AP projection | right wrist X-ray | male, 6.4 yo | presentation radiograph: 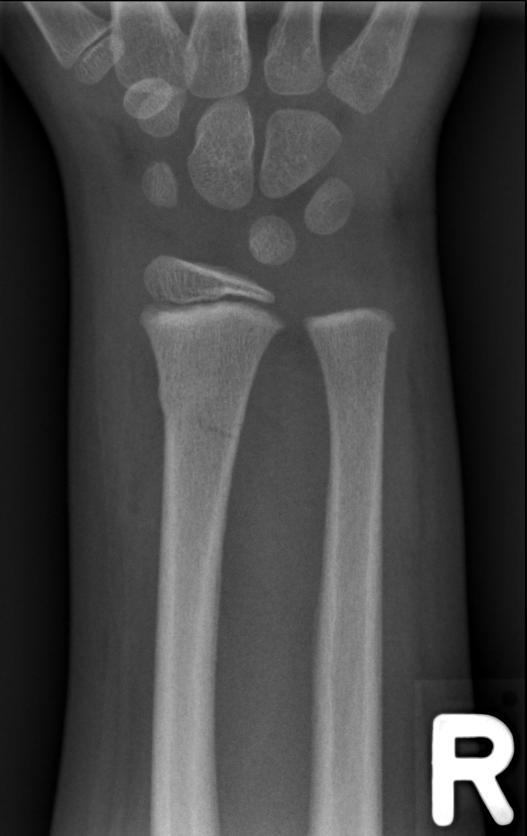

One soft tissue abnormality at bbox(67, 206, 169, 575).
Bone fracture identified at bbox(155, 377, 248, 447), bbox(305, 317, 401, 354).